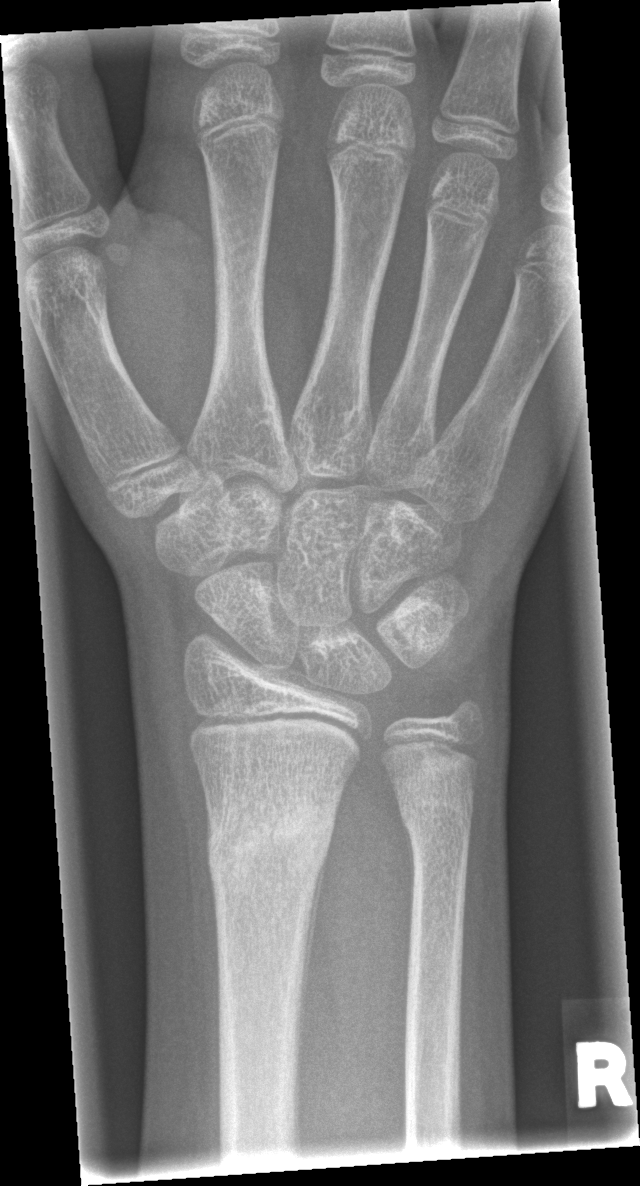 Posteroanterior view | right wrist plain film | subsequent exam | 640 by 1186 pixels:
  osteopenia: present
  periostealreaction: <300,846>-<329,1056>; <402,821>-<415,941>
  fracture: <198,771>-<346,906>; <397,784>-<478,849>